Right wrist plain film; lateral projection; pediatric patient (girl, age 9.6).
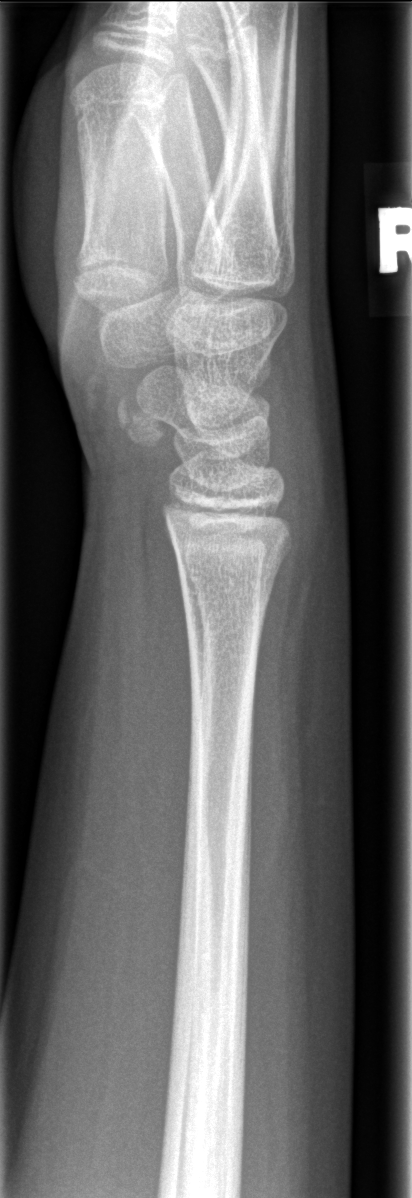 - AO/OTA classification: 23r-M/2.1.
- Fracture identified at (172, 537, 296, 585).